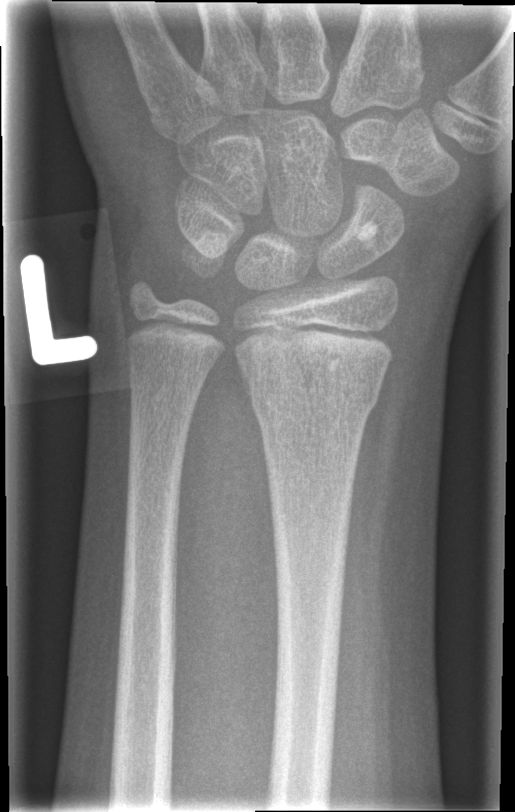 Frontal | left wrist pediatric wrist radiograph | age 10.3 y, female | acquired on Siemens:
Pixel coordinates, top-left origin, xyxy. Fracture: <244,372>-<383,428>. AO/OTA classification: 23r-M/2.1.